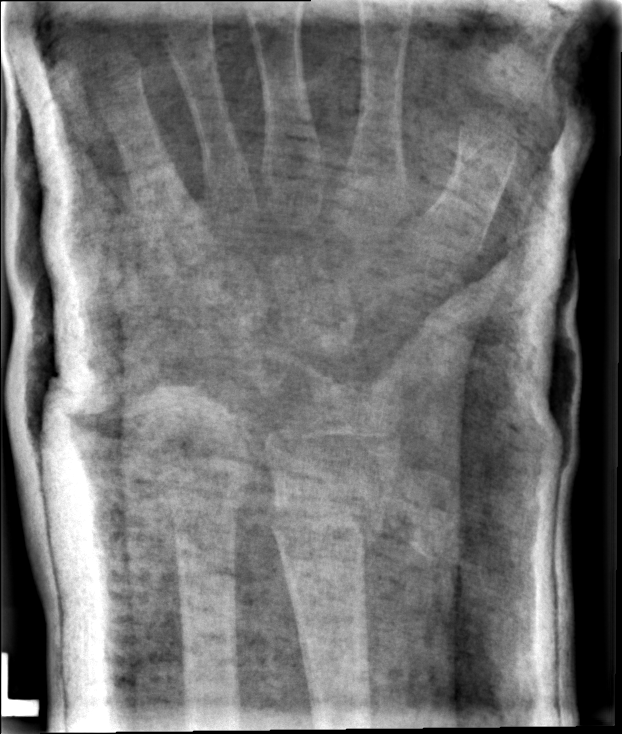 Lt wrist XR | PA view
Fracture — <265,482>-<391,559>.